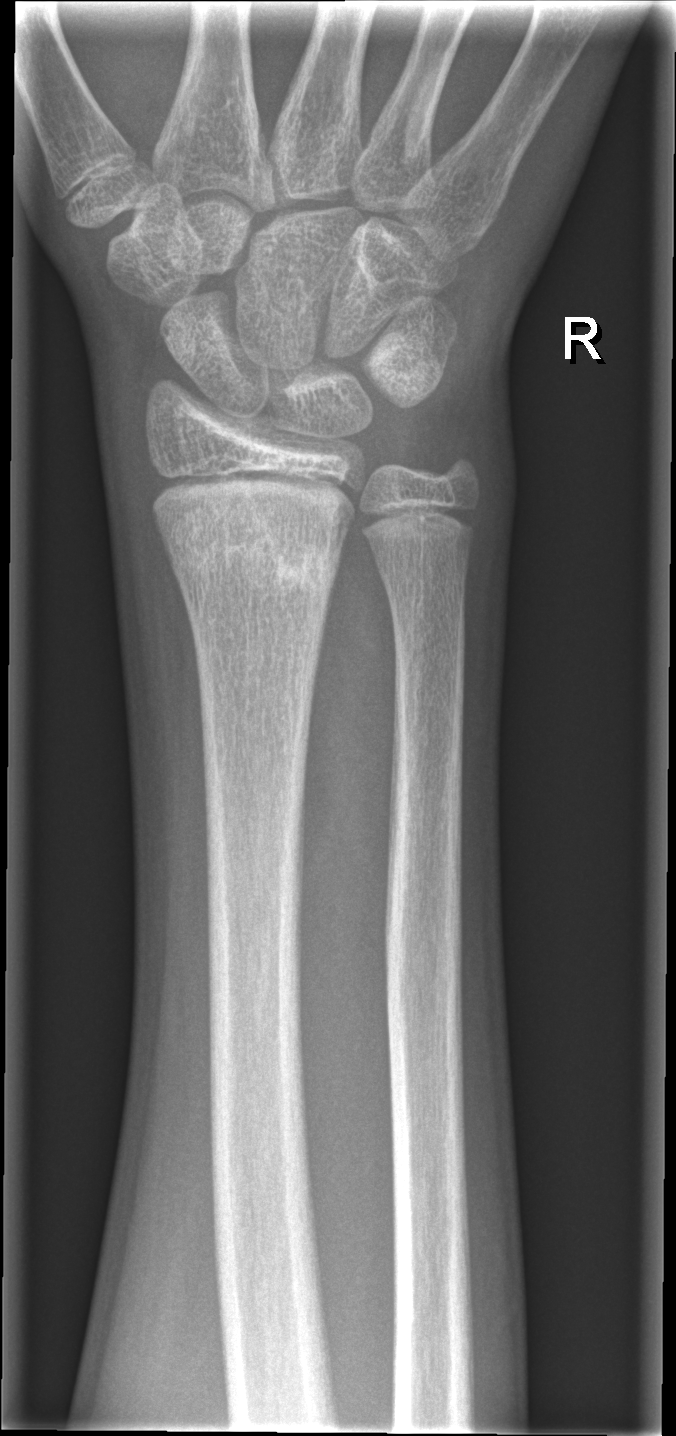

PA view | R wrist radiograph | 15.5y M | follow-up | detector: Siemens
FINDINGS: Fracture identified at bbox(161, 500, 344, 632). AO code 23r-M/2.1.